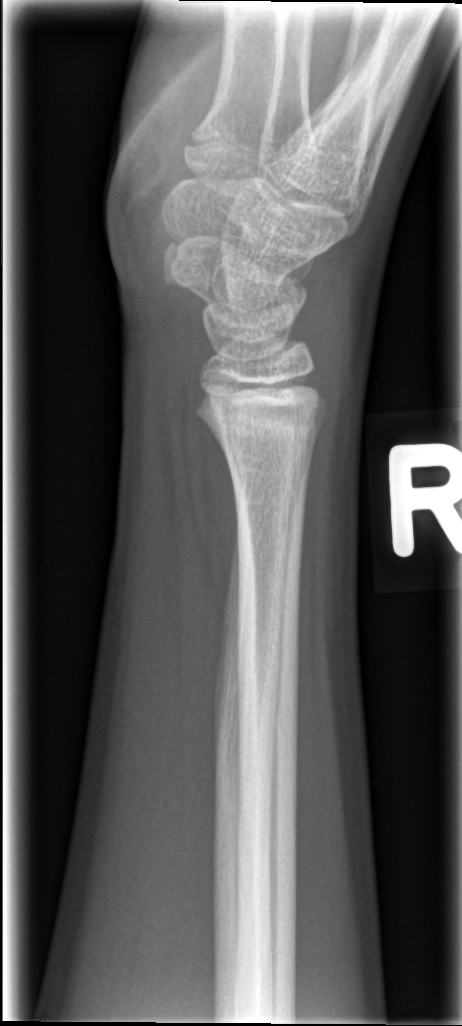
Lateral view · right wrist plain film · 462 x 1026 px
  fracture: none labeled